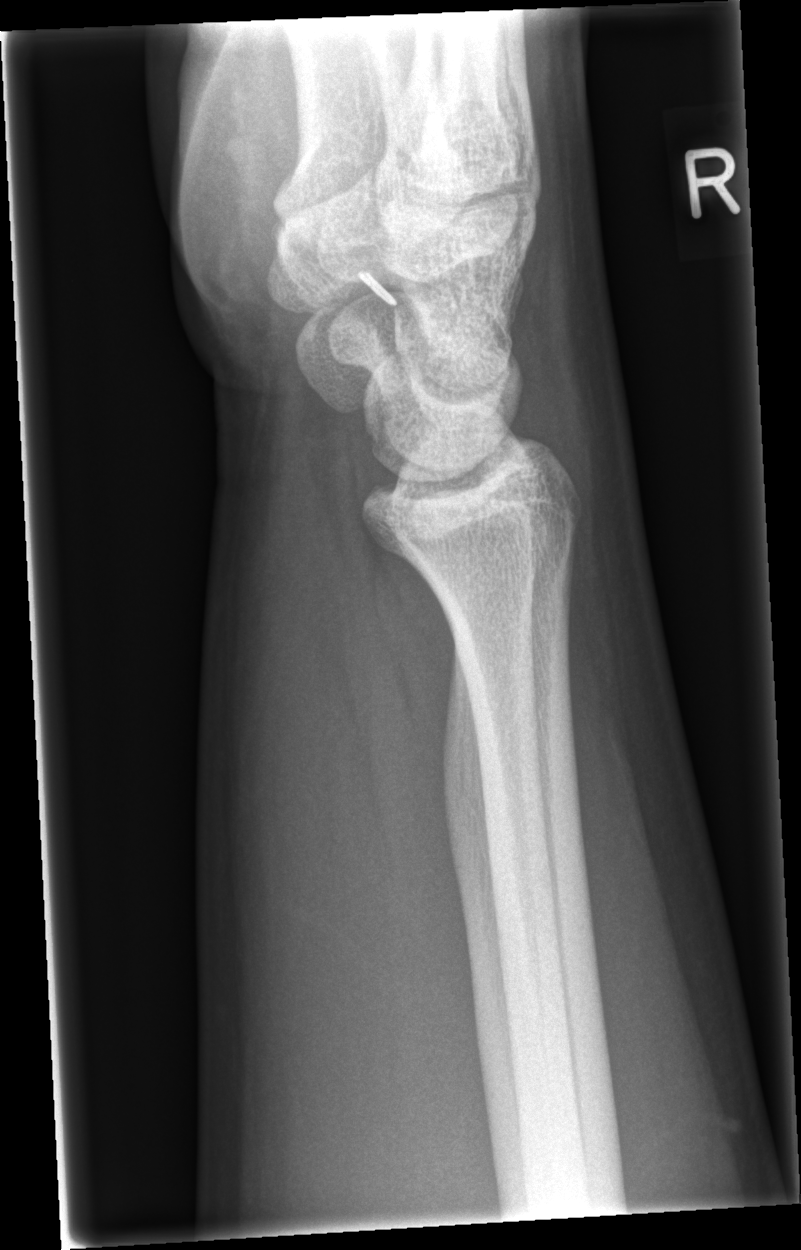
Right wrist X-ray | lat | 17.8y M | 115.3 mm image width —
Boxes as x1,y1,x2,y2 (top-left / bottom-right, pixel units).
One foreign body at bbox(356, 268, 400, 310).
No Fx annotated.